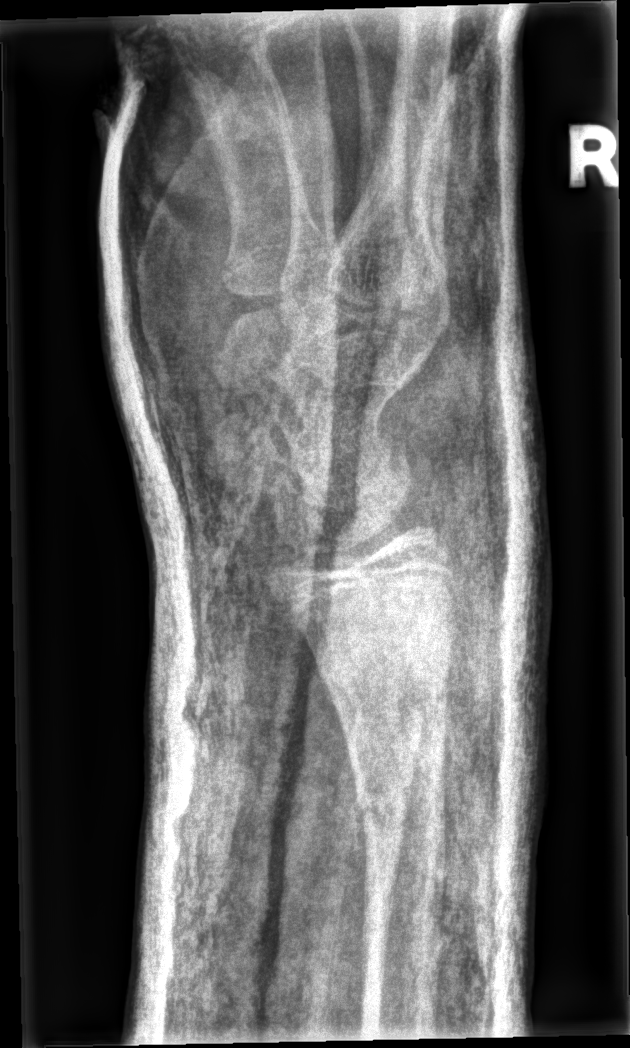
Rt wrist plain film; lat view; pediatric patient (male, age 13.7); 90.7 mm image width; 630 by 1048 pixels —
AO/OTA classification: 23-M/3.1. Fracture — 351,772,445,839.